Left wrist plain radiograph of the wrist; frontal view; pediatric patient (female, age 13.3); cast present.

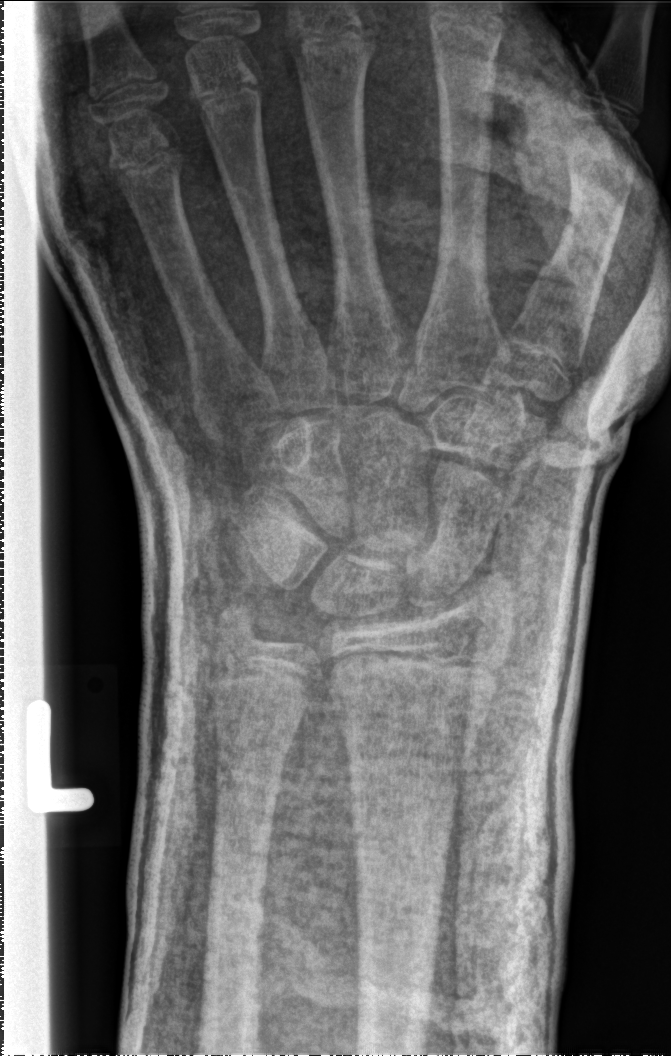 Fx identified at bbox(325, 643, 505, 738). AO/OTA classification: 23r-M/2.1; 23u-E/7.